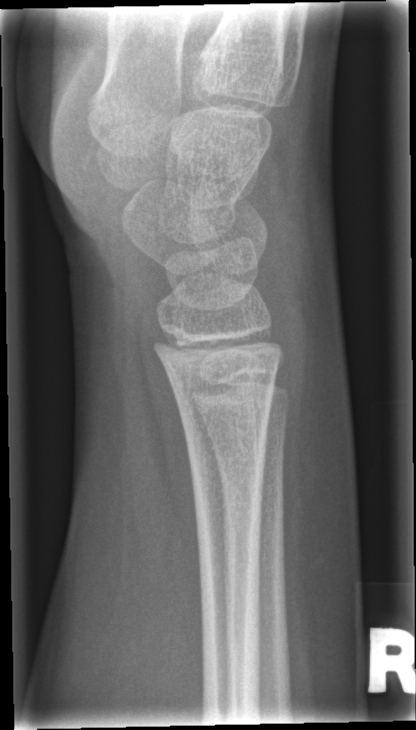

Rt wrist X-ray; lat view; boy, 9.3 yo; index exam; acquired on Siemens:
Q: Any fracture seen?
A: No fracture annotation